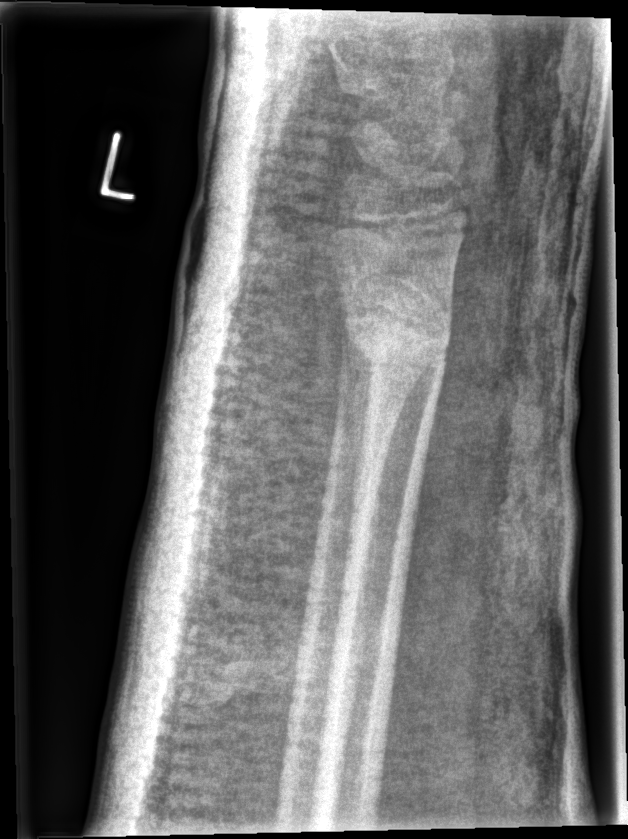

Left wrist plain radiograph of the wrist | lat | boy, 12.4 yo | in cast | detector: Siemens | 628 by 839 pixels —
# bounding boxes in image-pixel xyxy
fracture: 1 @ [337, 299, 457, 385]
ao: 23r-M/3.1